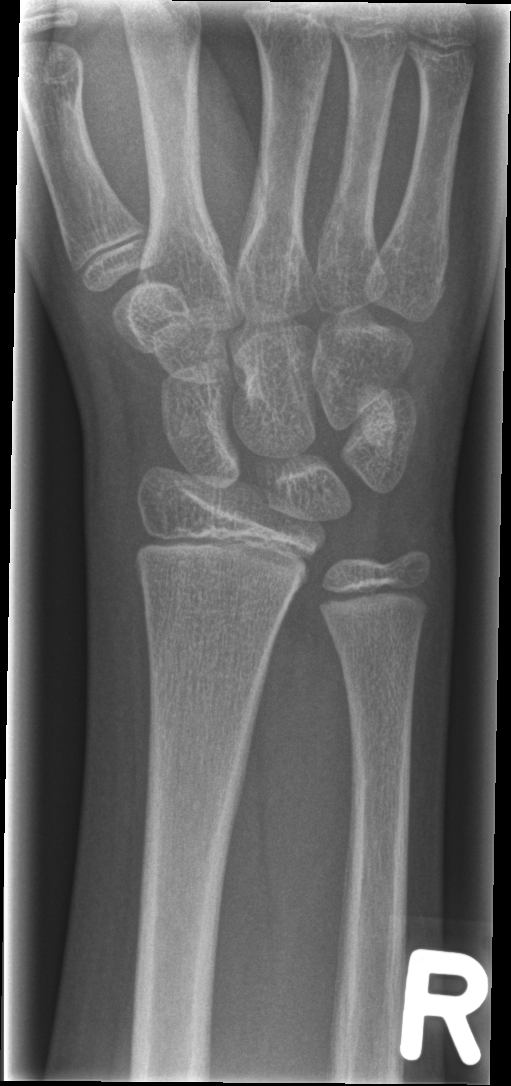

Right wrist X-ray; posteroanterior view; age 11.5 y, male; image 73.6 mm wide; 511 x 1086 px:
Findings: Fx: none.